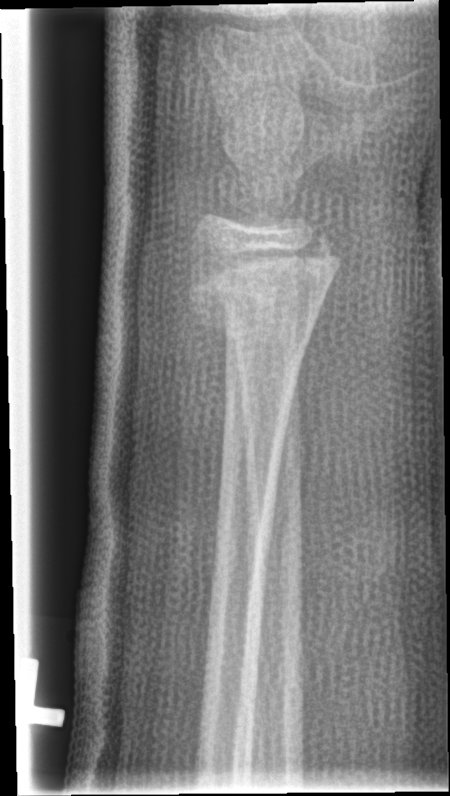

Lateral view | left wrist X-ray | 450x796
# pixel coordinates, top-left origin, xyxy
fracture: 178 245 345 332
ao: 23r-E/2.1; 23u-M/2.1